L wrist XR · posteroanterior · age 11.3 y, male · detector: Siemens

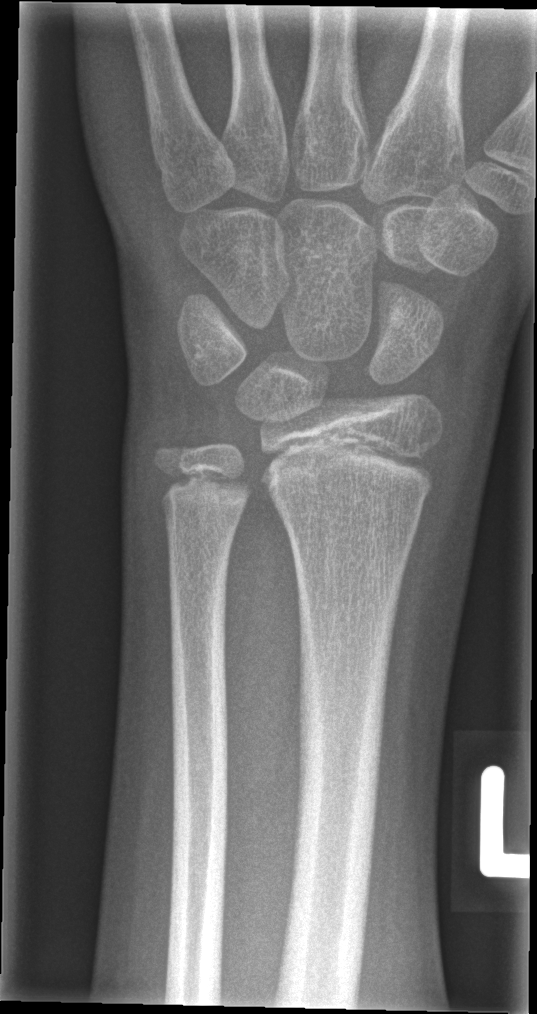

Fx = none labeled